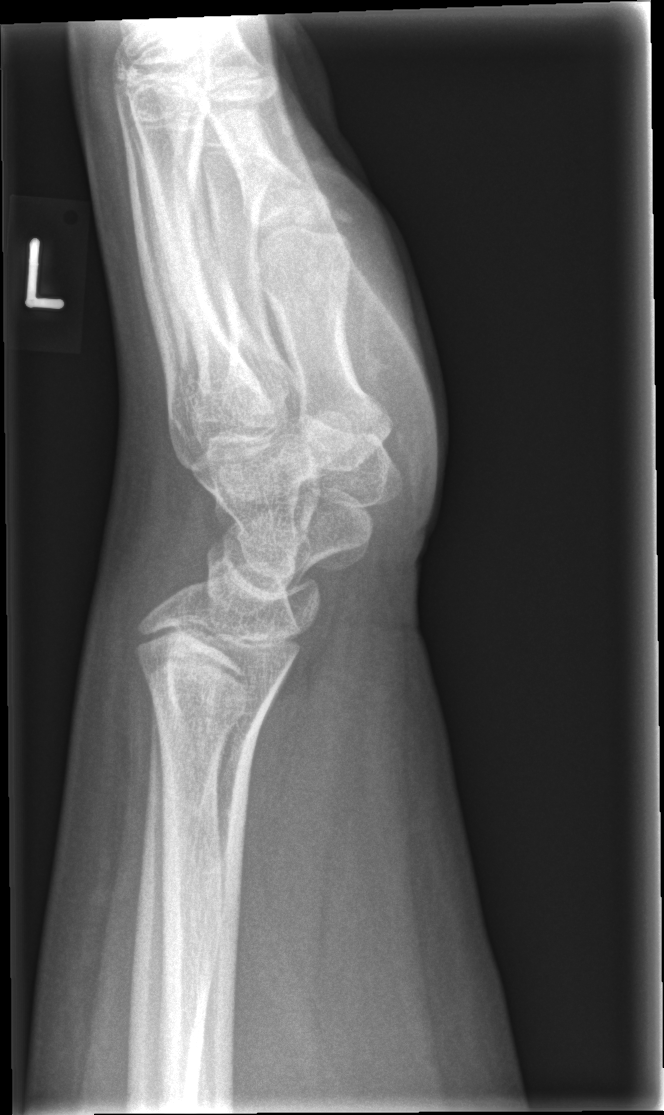
Lat view · left wrist plain radiograph of the wrist · 11.7y F · 95.6 mm image width · image size 664x1115.
Bounding boxes in image-pixel xyxy.
No Fx annotated.
Bone variant identified at (left=126, top=574, right=306, bottom=740).